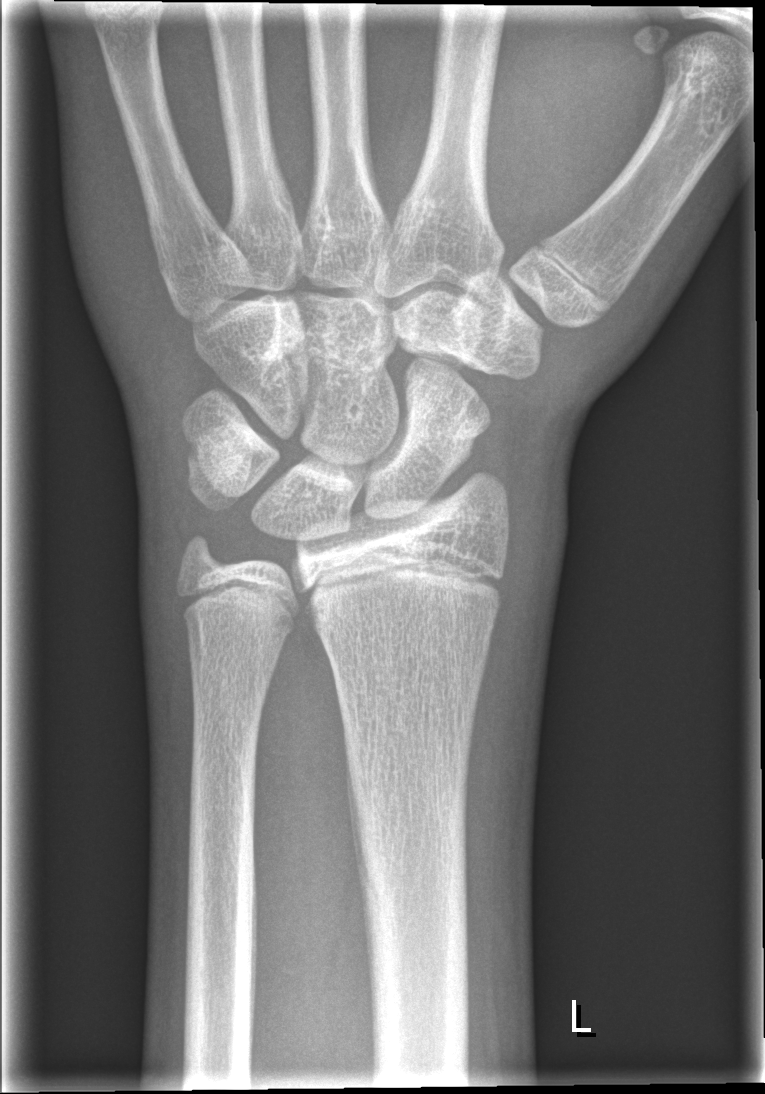 Lt wrist XR · PA/AP projection · age 14.6 y, male · 110.2 mm image width · image size 765x1094 —
Q: Fracture present?
A: No fracture labeled